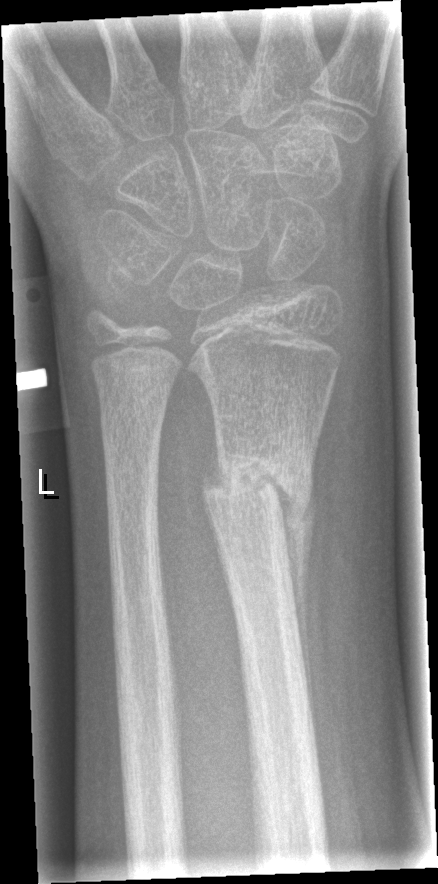

L wrist XR | posteroanterior projection | 438 x 884 px:
{"osteopenia": "present", "ao": "23r-M/3.1", "fracture": "1 @ 197,450,316,529", "periostealreaction": "280,481,319,719"}